Lt wrist plain film · lateral view · 10.4-year-old boy · 66.2 mm image width.
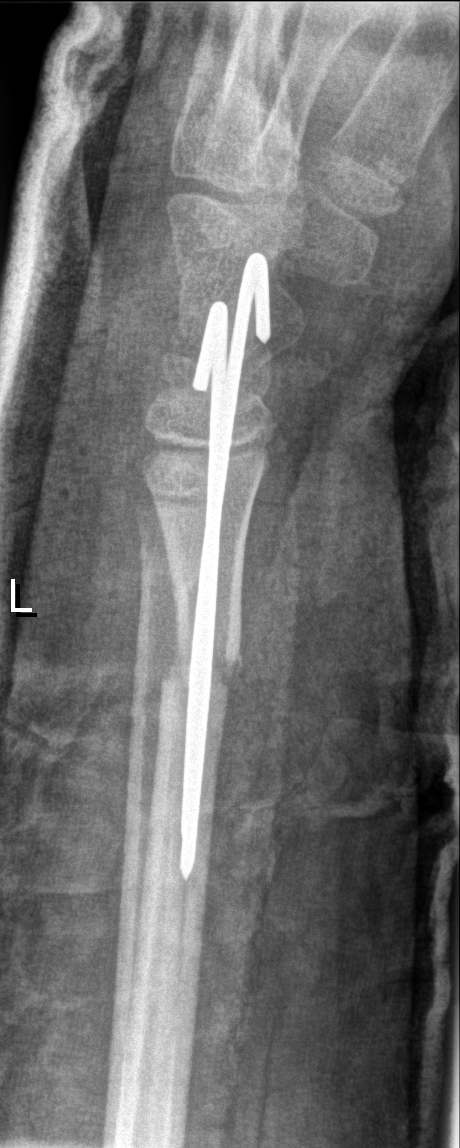 Hardware: [172, 249, 273, 878]. Fracture identified at [146, 630, 255, 732].